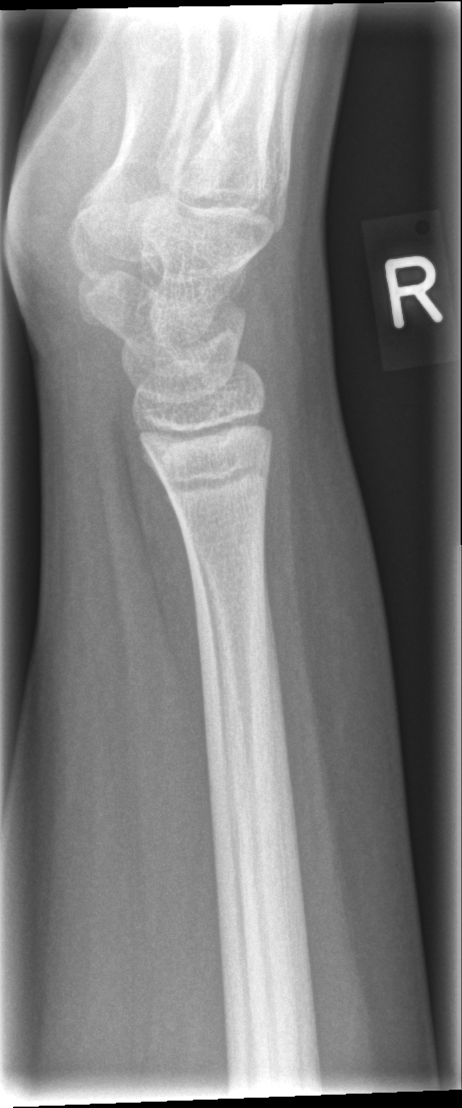
R wrist plain film · lat —
Q: Is there a fracture?
A: No Fx annotated